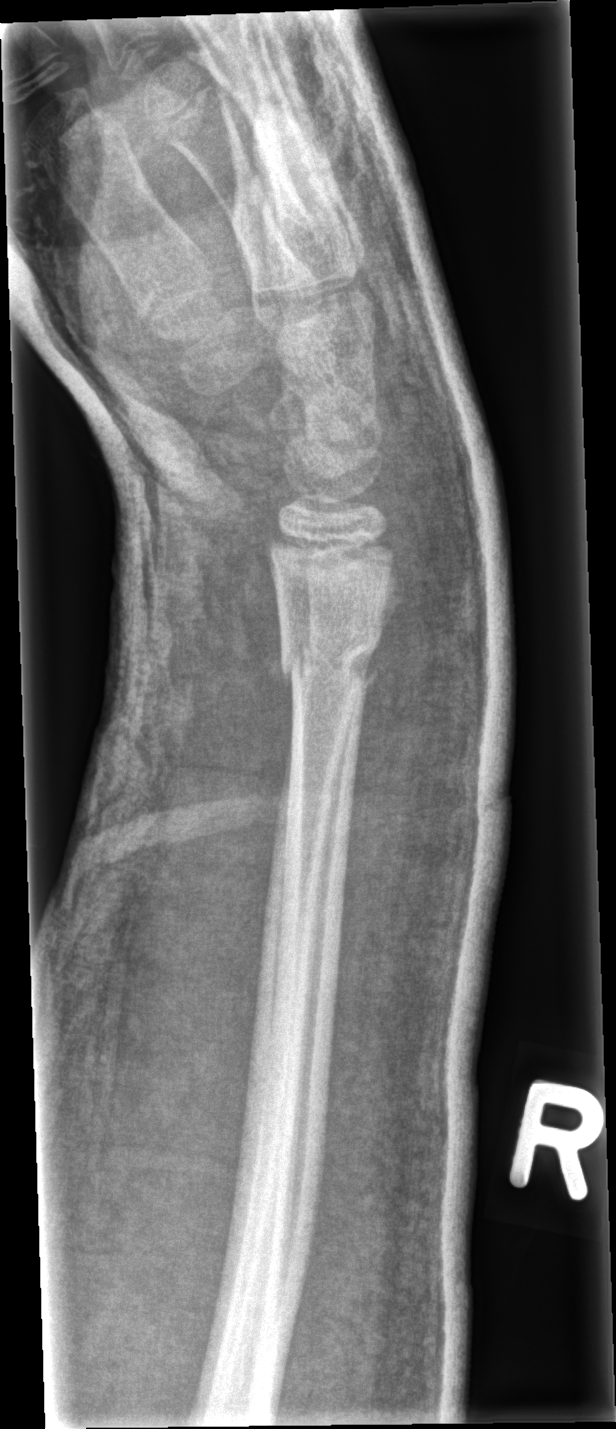
R wrist X-ray · lateral projection · boy, 9.4 yo · in cast:
(bounding boxes in image-pixel xyxy)
bone fracture: (274, 632, 380, 703)
AO code: 23r-M/3.1; 23u-M/2.1